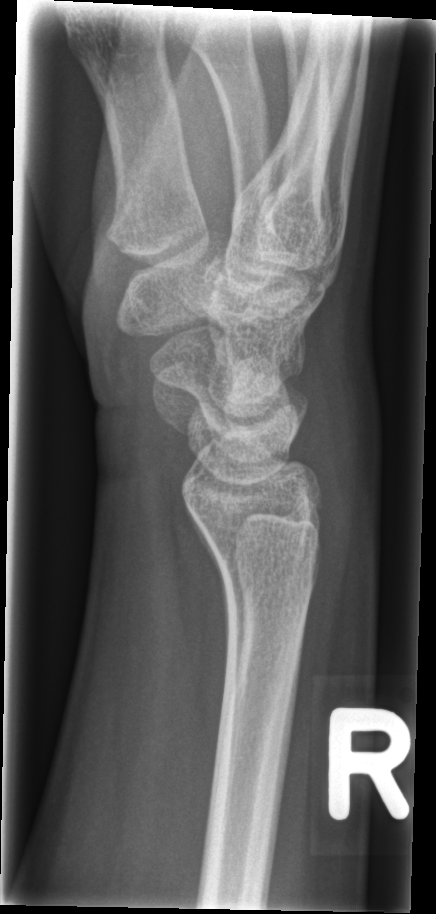
Lateral view · right wrist plain film · age 14.9 y, female · image size 436x914
Fx = none labeled